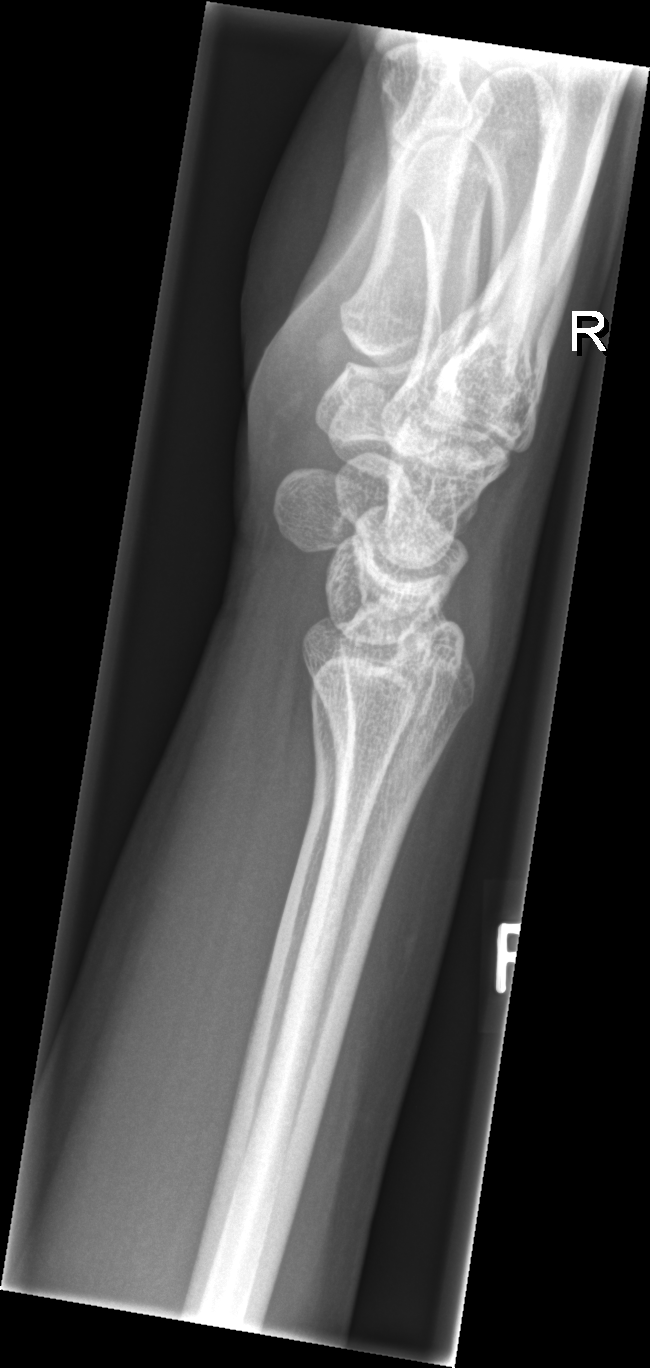
Lateral view; R plain radiograph of the wrist; pediatric patient (female, age 16.8); 650 x 1368 px —
FINDINGS — Fracture: none labeled.